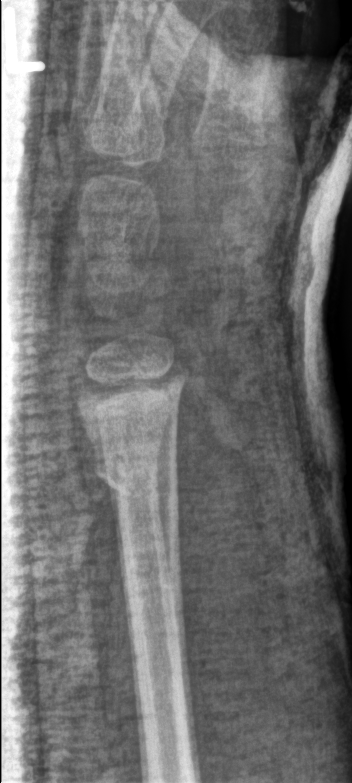
Left plain radiograph of the wrist; lateral view; 6.4y M; follow-up; imaged through cast:
bone fracture: 1 @ bbox(89, 449, 181, 507)
AO/OTA: 23-M/3.1